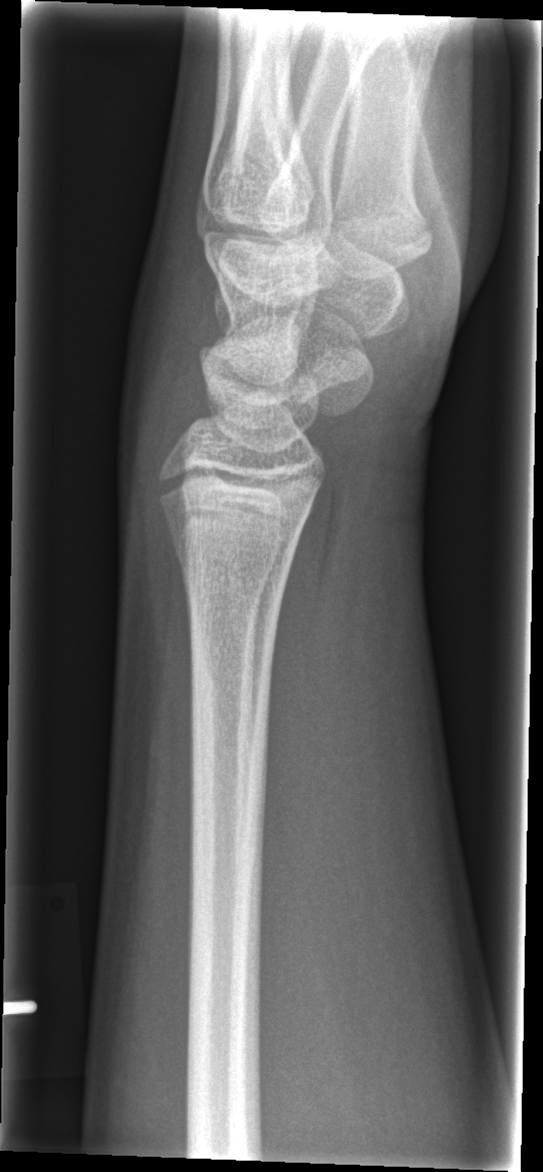
Left wrist X-ray | lat projection | pediatric patient (female, age 11.9) | index exam —
FINDINGS — No Fx annotated.